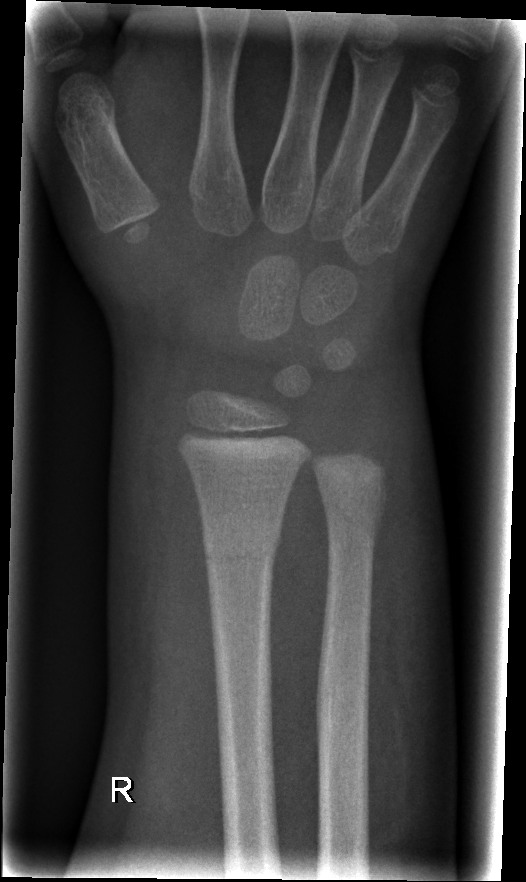
Right wrist radiograph, frontal view, 3.8-year-old male, index exam, detector: Siemens —
Bounding boxes in image-pixel xyxy.
Fracture classified AO/OTA 23-M/2.1.
Fracture: [202, 516, 284, 579].